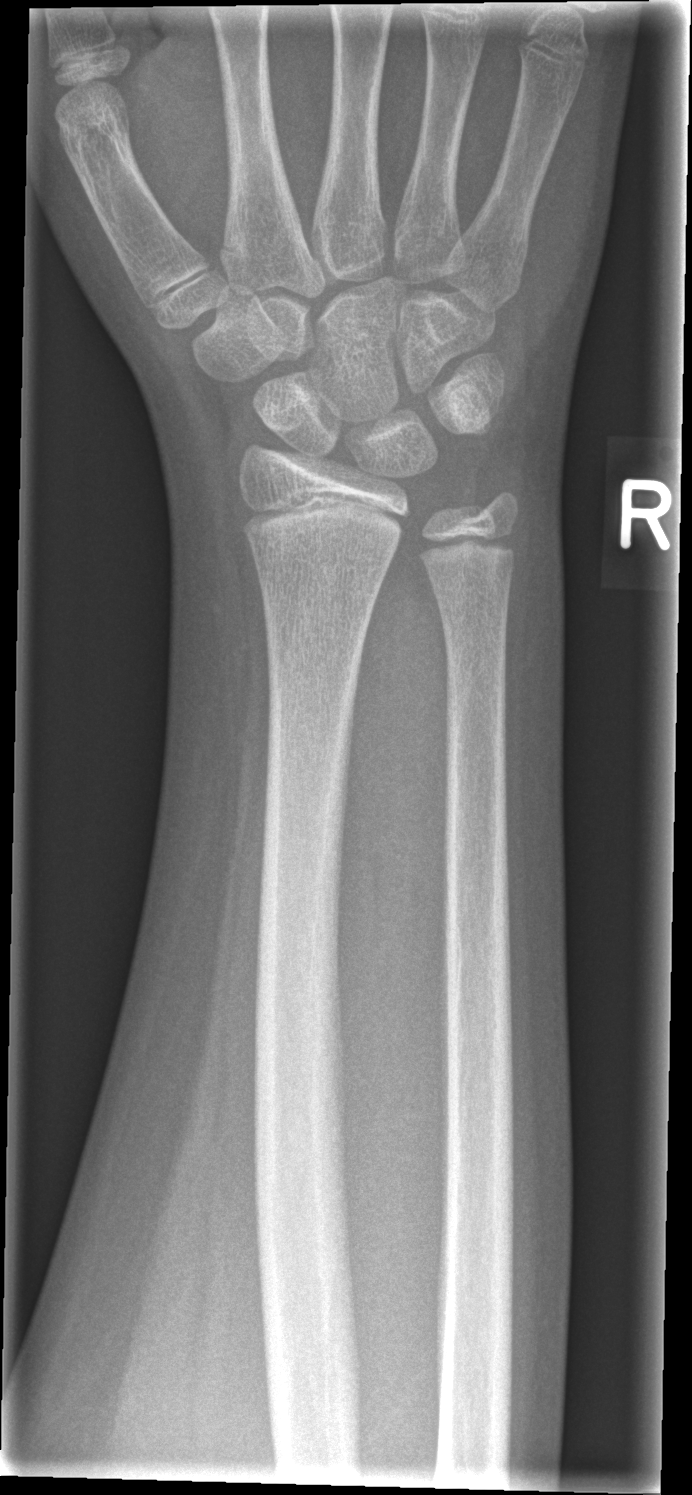

AP, right wrist XR, detector: Siemens —
* No Fx annotated.